Lat; left plain radiograph of the wrist; age 7 y, male; image 71.4 mm wide 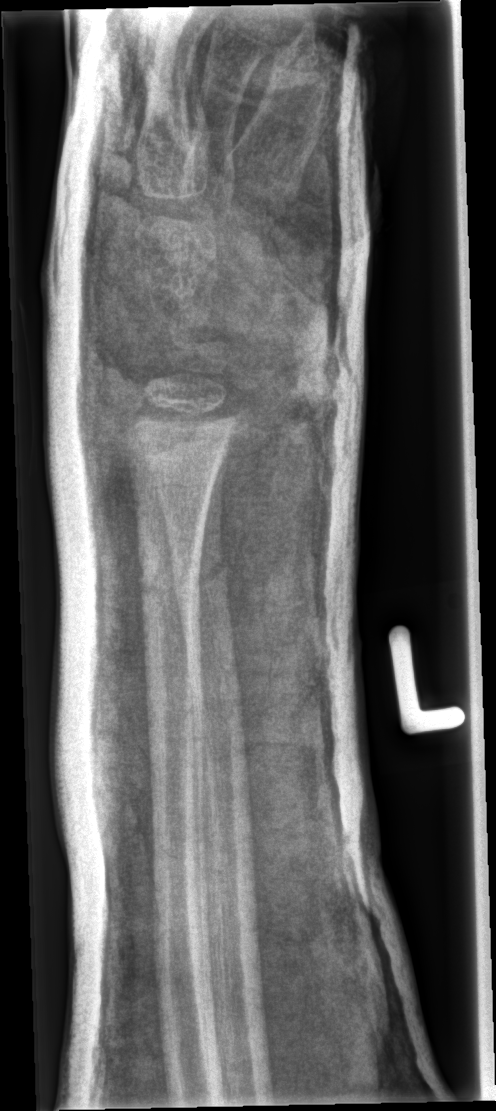 (boxes as x1,y1,x2,y2 (top-left / bottom-right, pixel units))
Bone fracture = 171 549 233 604 | 137 562 205 612
AO code = 23r-M/3.1; 23u-M/2.1